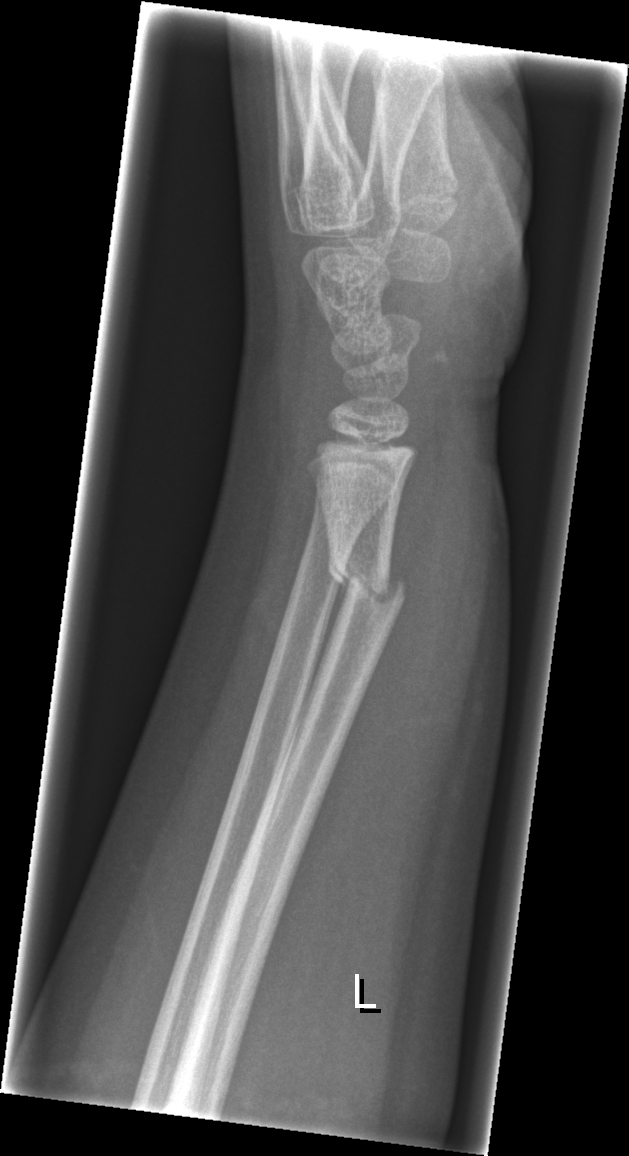
Left wrist X-ray, lateral projection.
fracture = (left=325, top=553, right=407, bottom=616)
AO/OTA = 23r-M/3.1; 23u-M/2.1